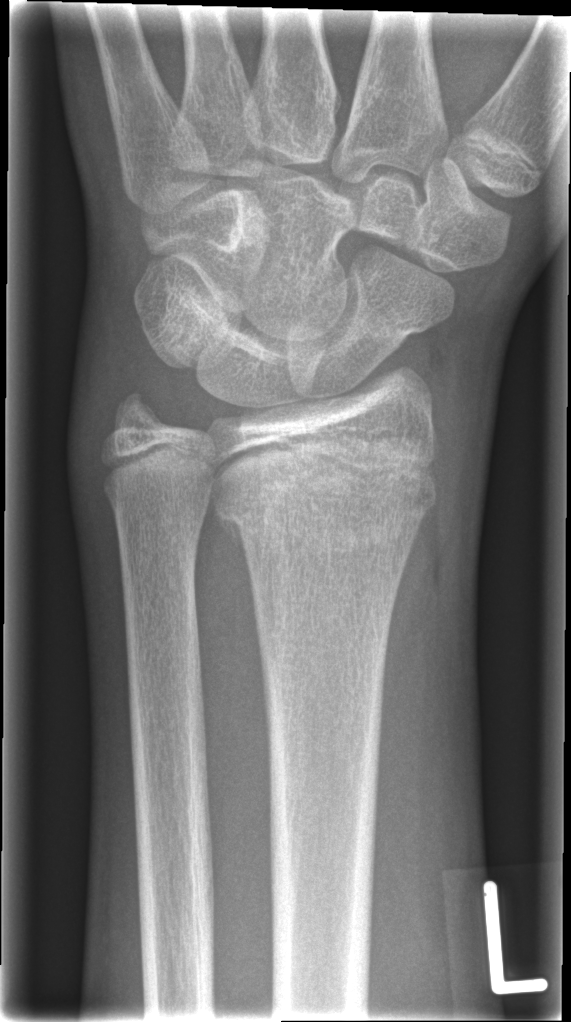

Left wrist plain film; posteroanterior view; boy, 15.7 yo; 571 by 1022 pixels:
(coordinates are [x1, y1, x2, y2] in image pixels)
fracture = 2 @ [x1=221, y1=452, x2=440, y2=563]; [x1=93, y1=379, x2=174, y2=446]
AO/OTA = 23r-M/3.1; 23u-E/7